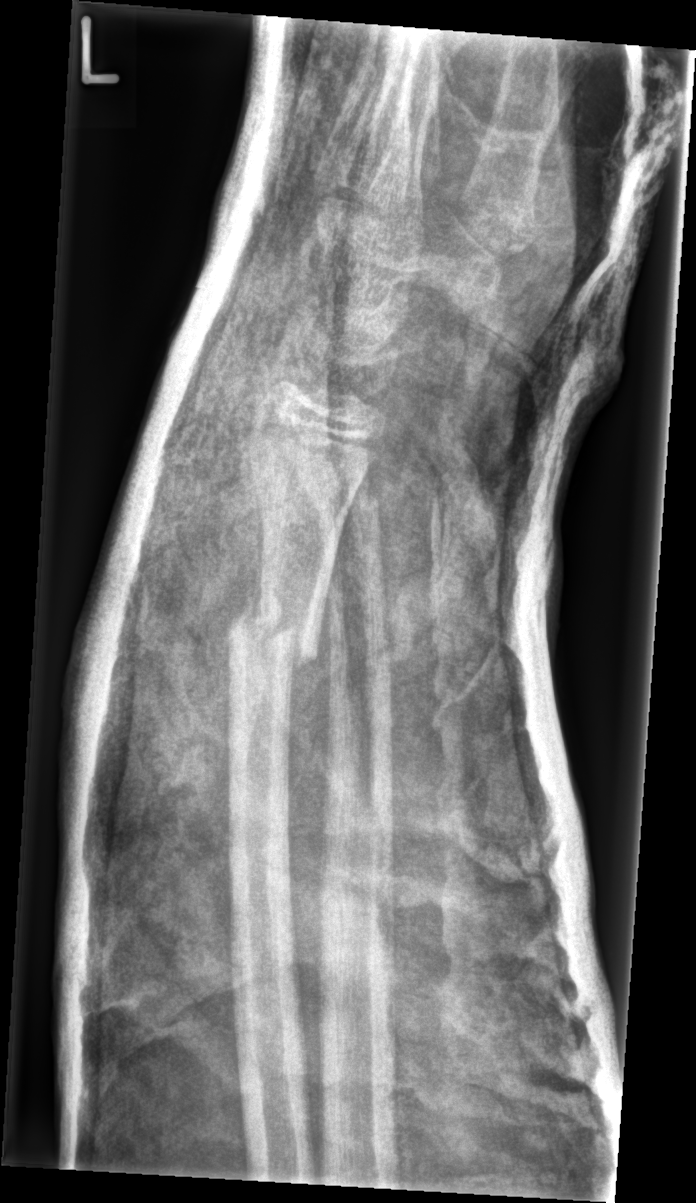 Lat projection, Lt wrist XR, pediatric patient (female, age 8.1), cast present.
AO code 23r-M/3.1; 23u-M/2.1.
Bone fracture: <220,587>-<330,687>, <302,473>-<387,534>.